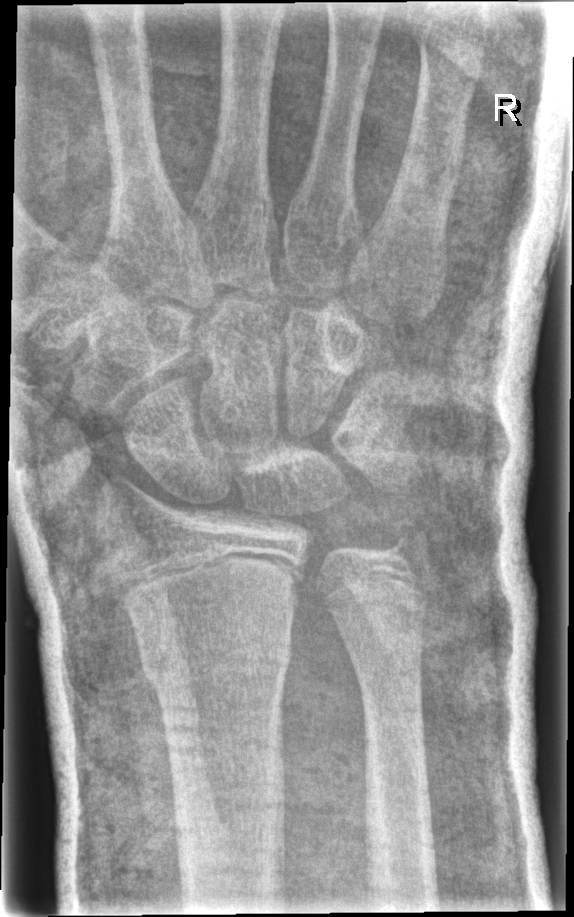
Right wrist plain film; AP view; age 14.3 y, boy; imaged through cast; 574 x 917 px.
AO code 23r-M/3.1; 23u-E/7. Fractures — bbox(138, 632, 295, 693); bbox(378, 511, 433, 576).